Lateral view · left wrist XR · age 18 y, boy · follow-up —

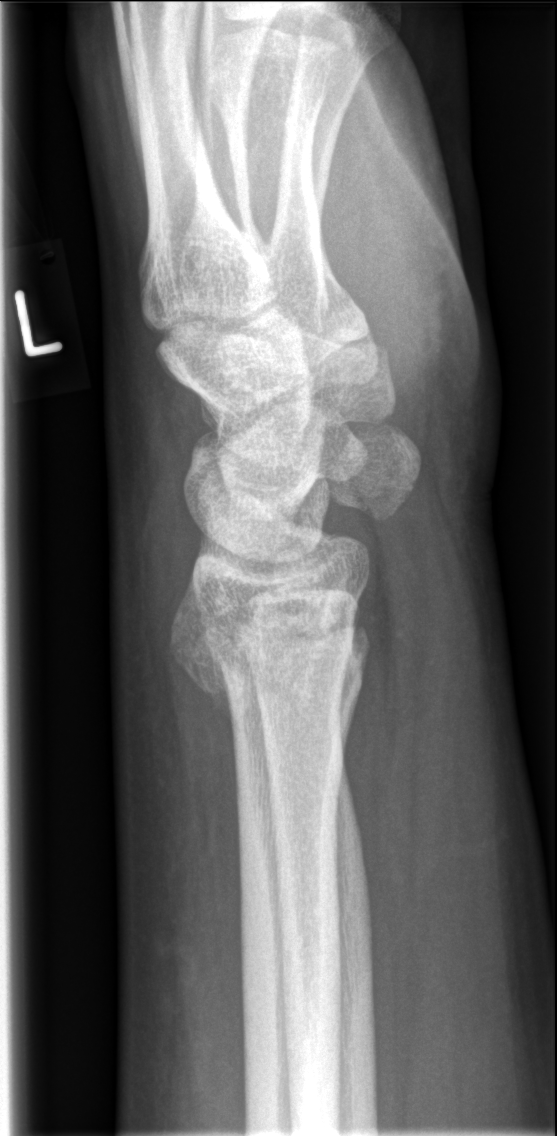 {
  "fracture": "1 @ 166 595 377 707"
}